Right wrist plain radiograph of the wrist | PA | age 12.3 y, female: 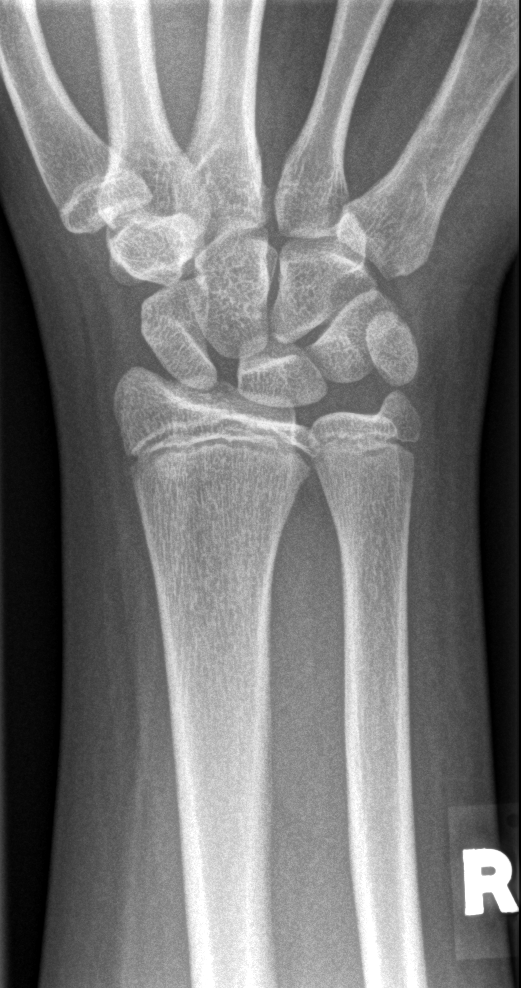
• Fx: none.